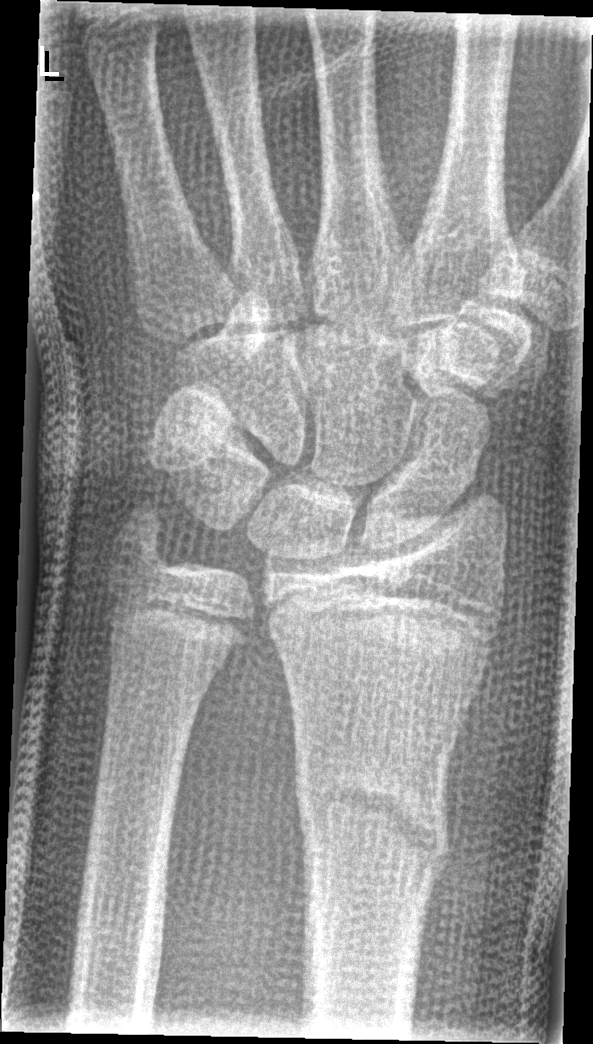

PA/AP projection; L wrist plain film; 12.9y M; acquired on Siemens.
(pixel coordinates, top-left origin, xyxy)
AO classification: 23r-M/3.1; 23u-E/7
Bone fracture: <293,760>-<451,901>, <96,501>-<183,600>